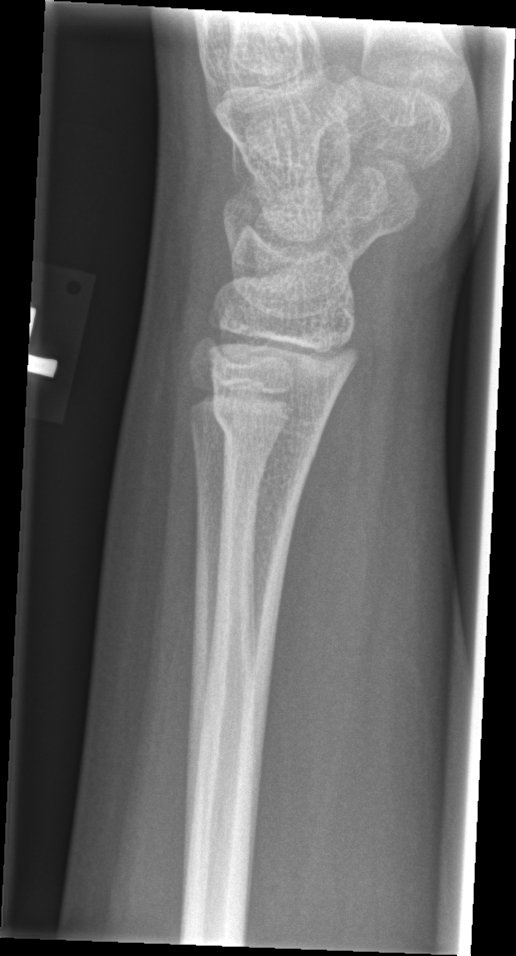
Left pediatric wrist radiograph · lat · pediatric patient (male, age 12) · acquired on Siemens —
• Pixel coordinates, top-left origin, xyxy.
• AO code 23r-M/2.1.
• Fx identified at (208, 388, 333, 454).